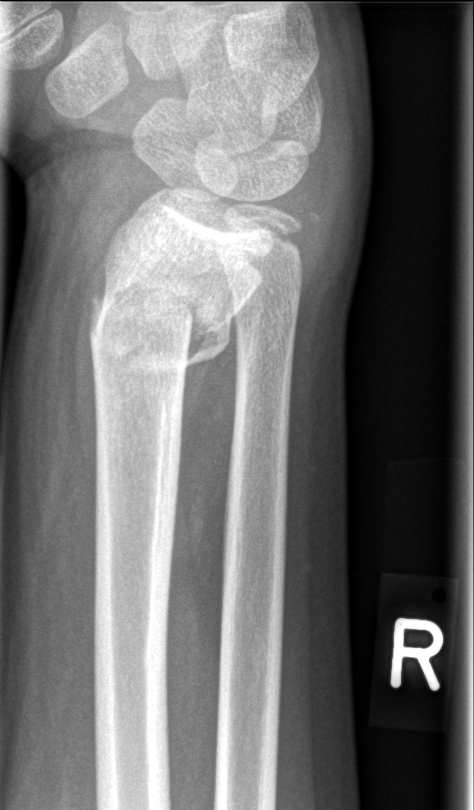
Oblique view · right wrist XR · 11.8y M:
Findings: Fracture classified AO/OTA 23r-M/3.1; 23u-E/7. Fx — (left=87, top=275, right=239, bottom=382); (left=277, top=201, right=326, bottom=261).